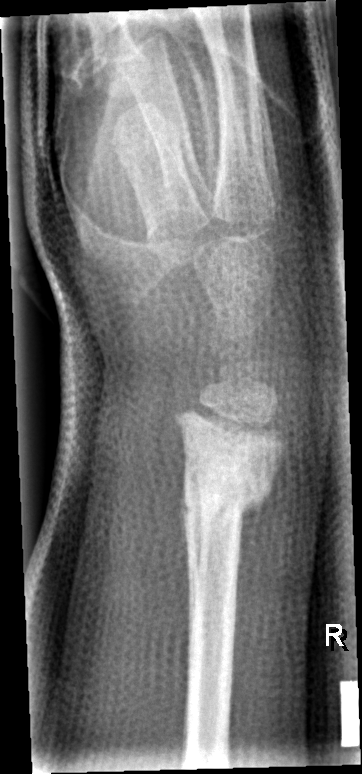
Rt wrist X-ray | lateral | pediatric patient (male, age 4.6) | imaged through cast
{
  "ao": "23r-M/3.1; 23u-M/2.1",
  "fracture": "174,459,279,535"
}